Posteroanterior · R wrist plain film · girl, 4.7 yo: 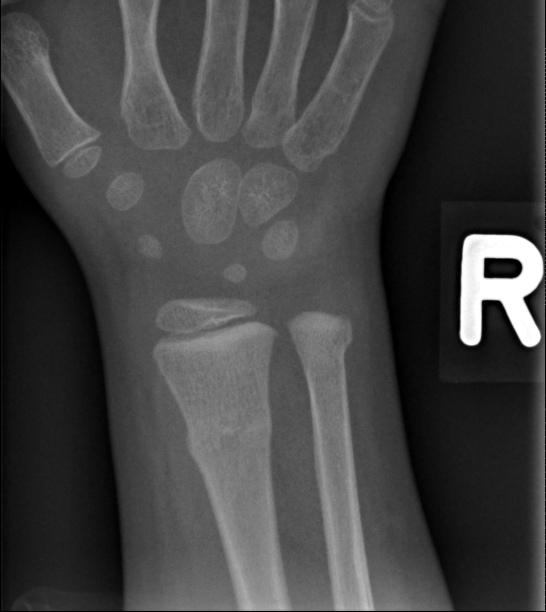
Fx = bbox(179, 399, 278, 466), bbox(296, 326, 355, 371)
AO classification = 23-M/2.1